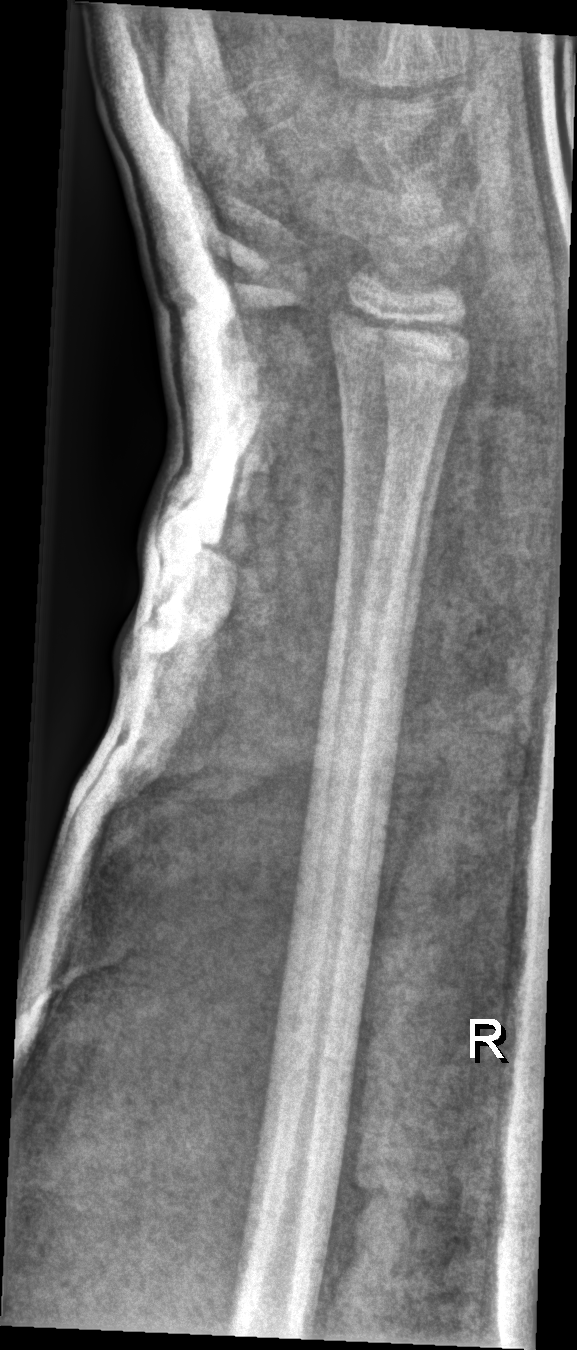

Rt wrist plain film; lateral projection; pediatric patient (girl, age 9.7); follow-up study
Coordinates are [x1, y1, x2, y2] in image pixels.
One bone fracture at 321 304 478 401.
AO/OTA classification: 23r-E/2.1; 23u-E/7.